R wrist XR · lat
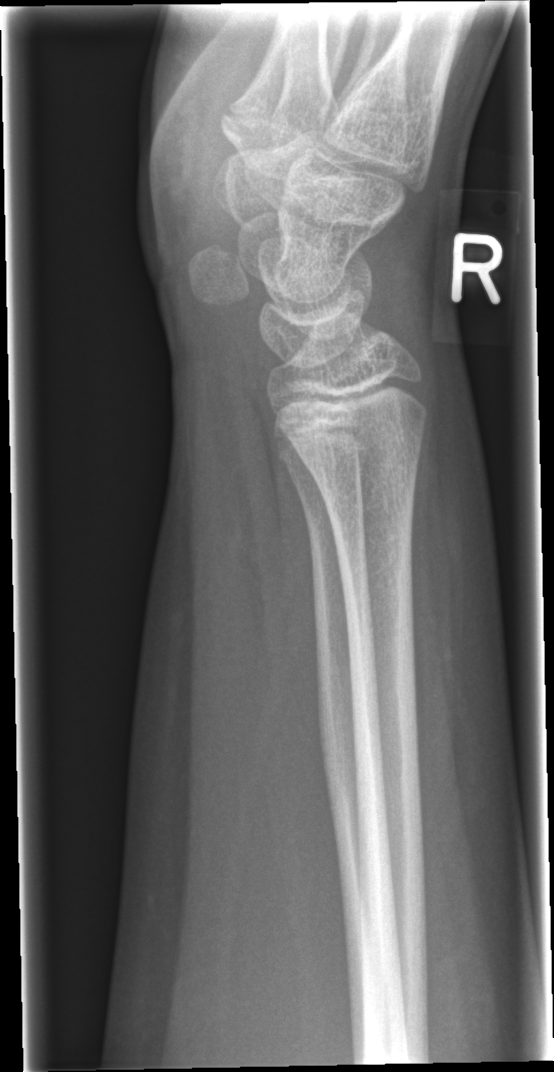
Findings: Fx: none.